Rt pediatric wrist radiograph, lat projection, age 16.7 y, boy, image size 480x1088.

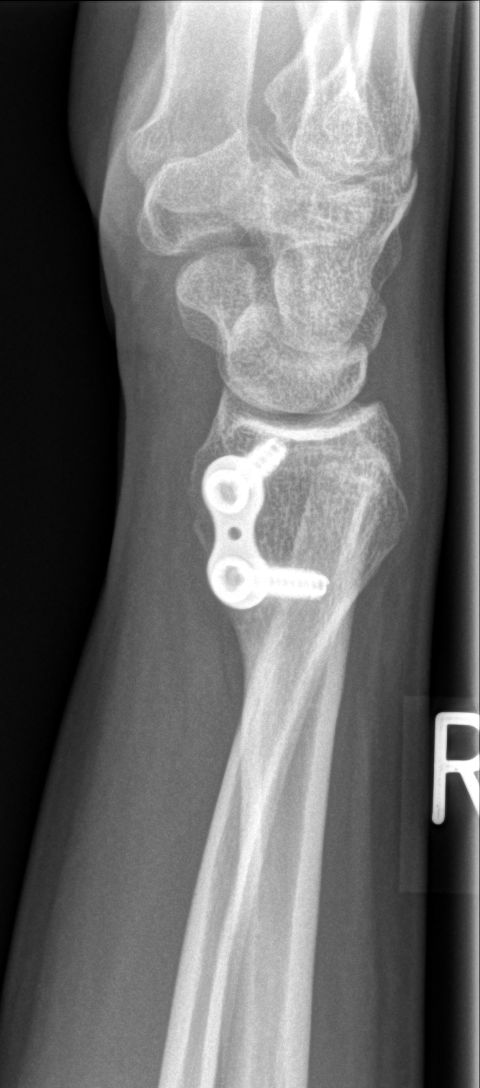 Hardware — <196,424>-<340,616>. No fracture annotation.